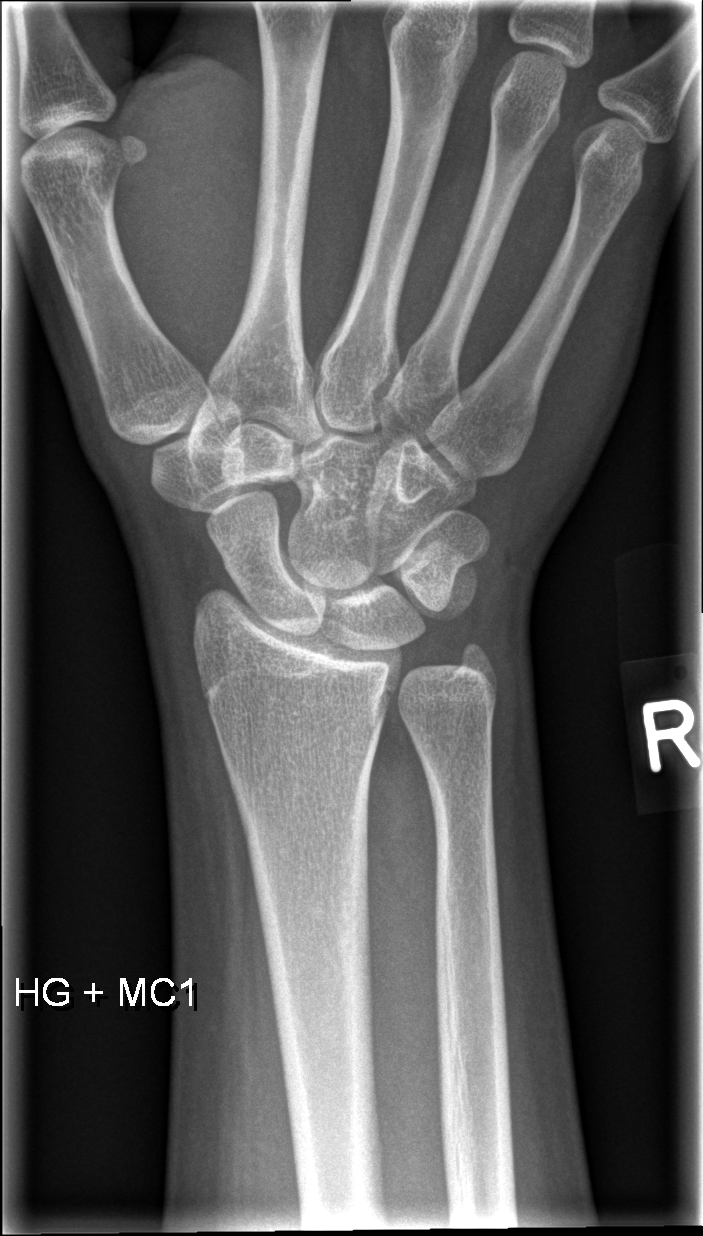

Right wrist plain film | PA projection | Siemens —
Fx = none labeled